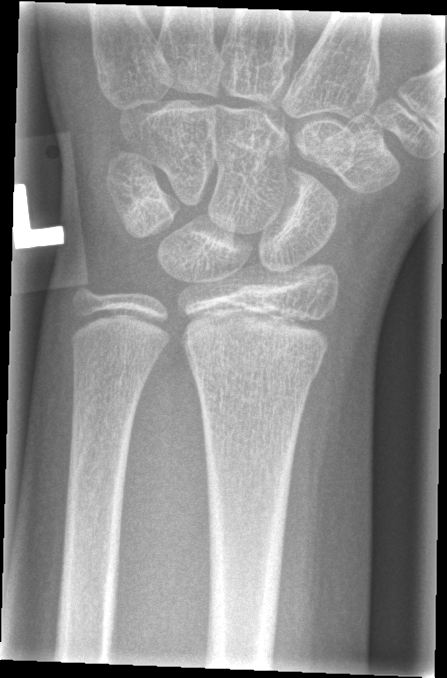
Left plain radiograph of the wrist; posteroanterior view; detector: Siemens —
One bone fracture at bbox(181, 336, 327, 393).
Fracture classified AO/OTA 23r-M/2.1.